R wrist radiograph, PA projection, 668 x 1063 px. 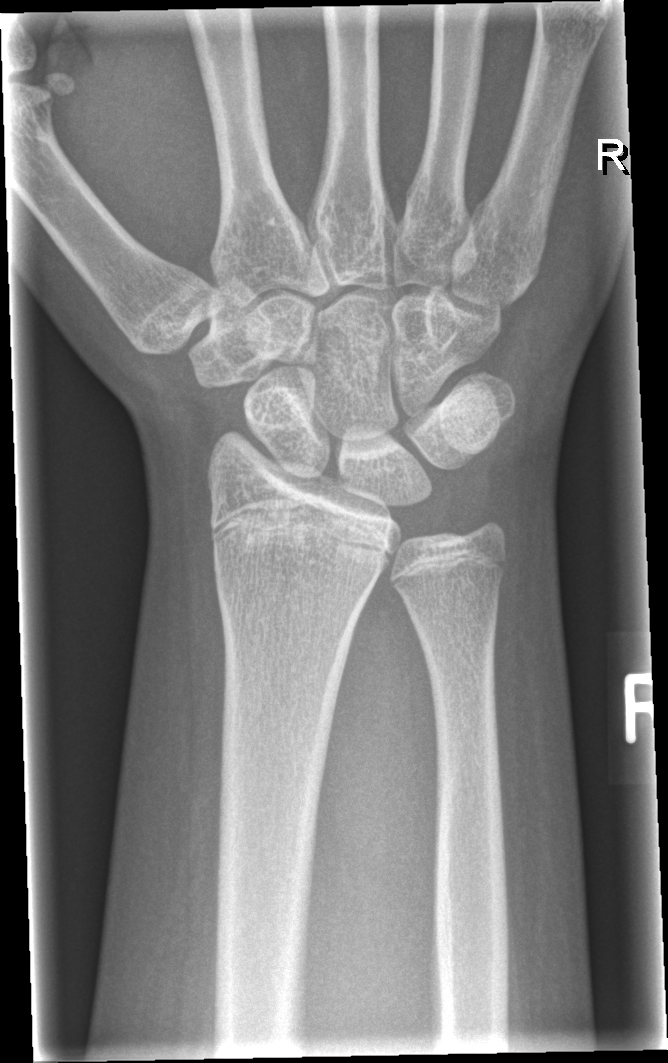
FINDINGS: No fracture bounding box.